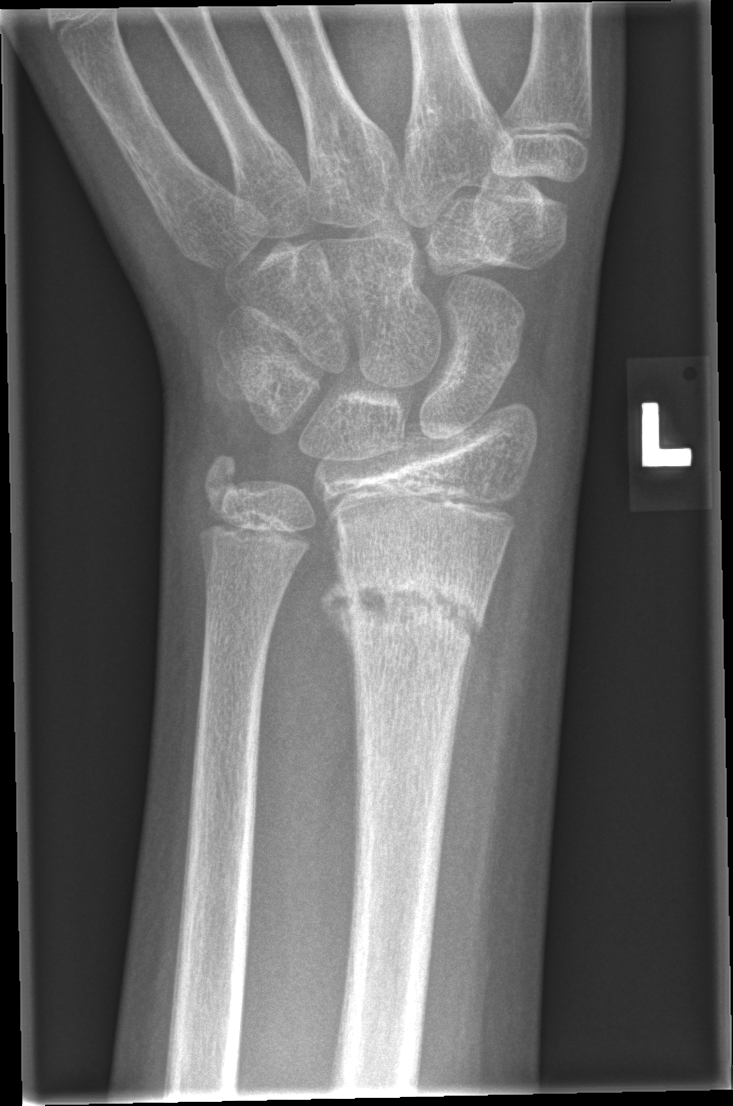

Left wrist radiograph · PA/AP projection · detector: Siemens:
Periosteal thickening — <317,530>-<359,746>; <451,615>-<486,776>. Reduced bone mineral density. Two fractures at <330,553>-<489,657>; <193,445>-<260,516>.